Lateral view, R wrist radiograph, pediatric patient (male, age 15.1), index exam, image width 68.3 mm —
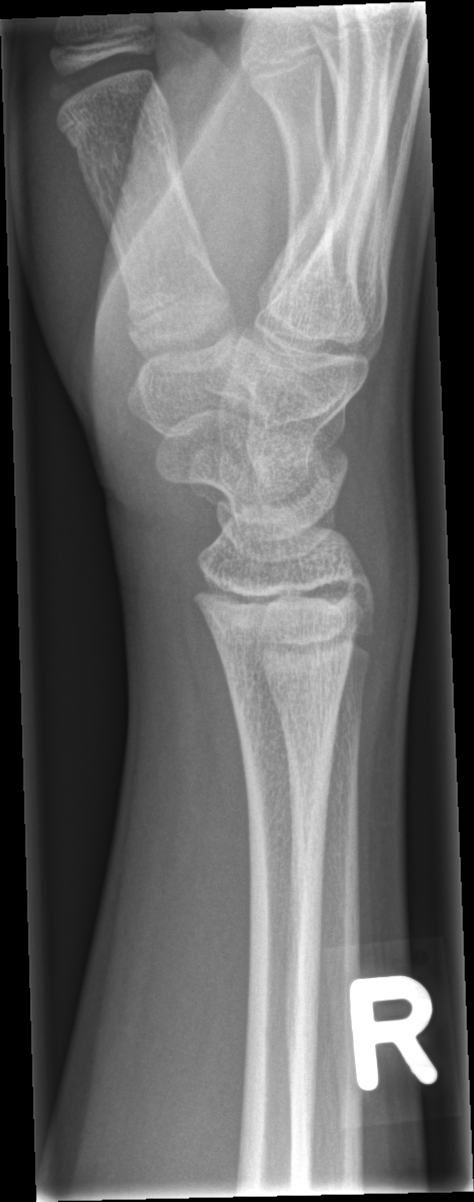
* No fracture annotation.